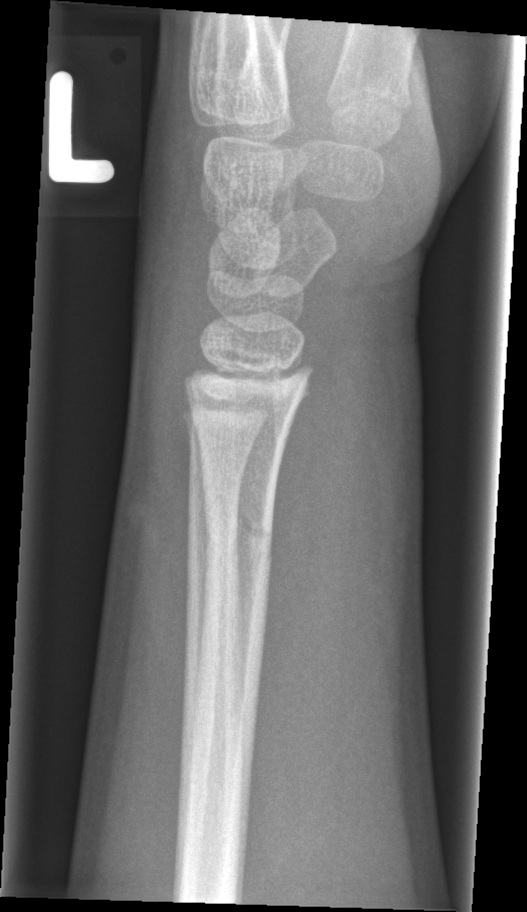 Lat view · left wrist X-ray —
FINDINGS: One Fx at (left=198, top=482, right=277, bottom=559). AO/OTA classification: 23r-M/3.1.